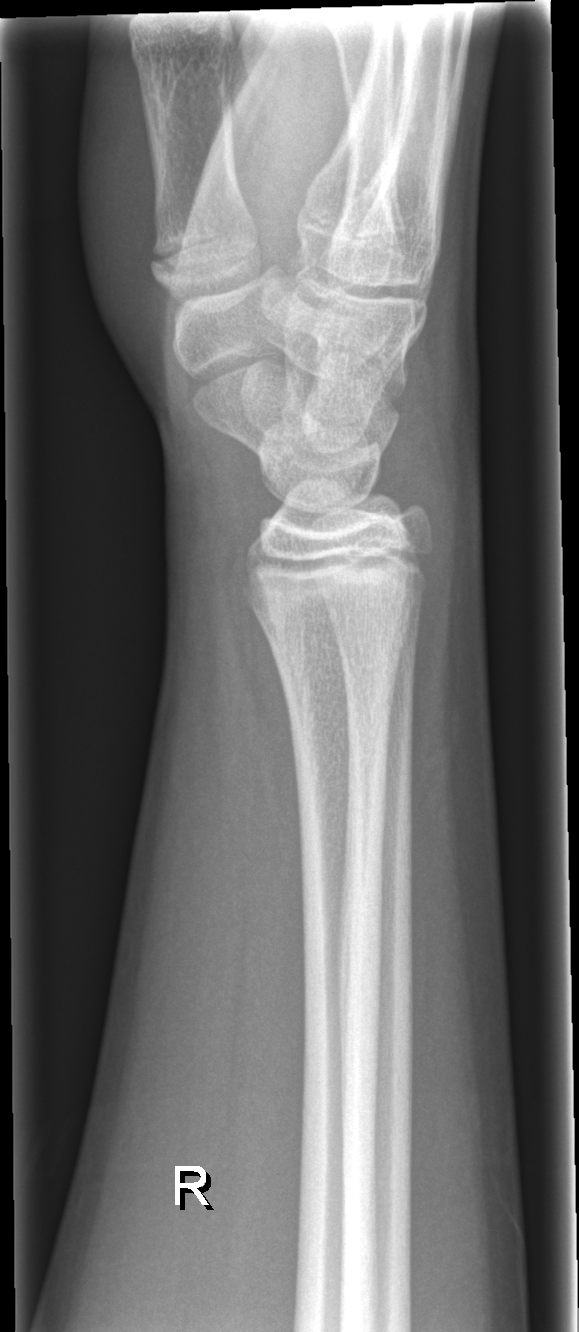
Lateral, right wrist plain film, image width 83.4 mm —
bone fracture: none labeled